Left wrist X-ray; lateral view —

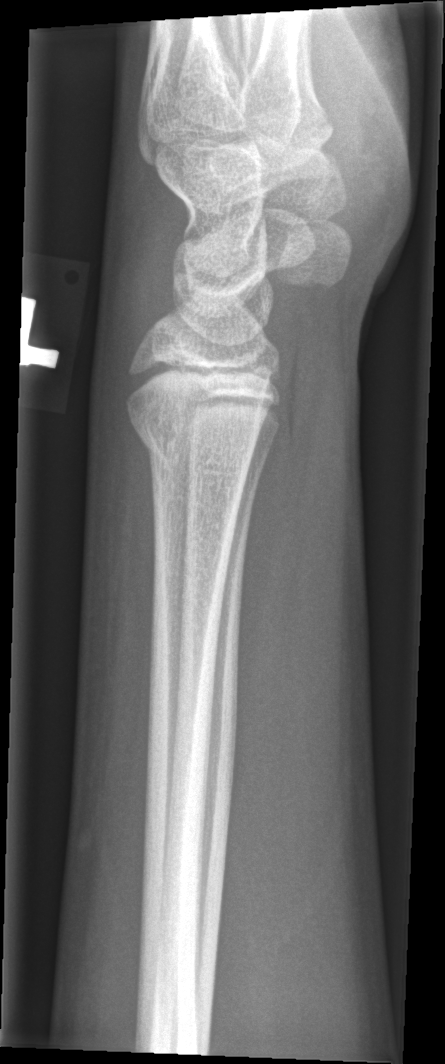
(pixel coordinates, top-left origin, xyxy)
bone fracture: bbox(129, 405, 260, 486)